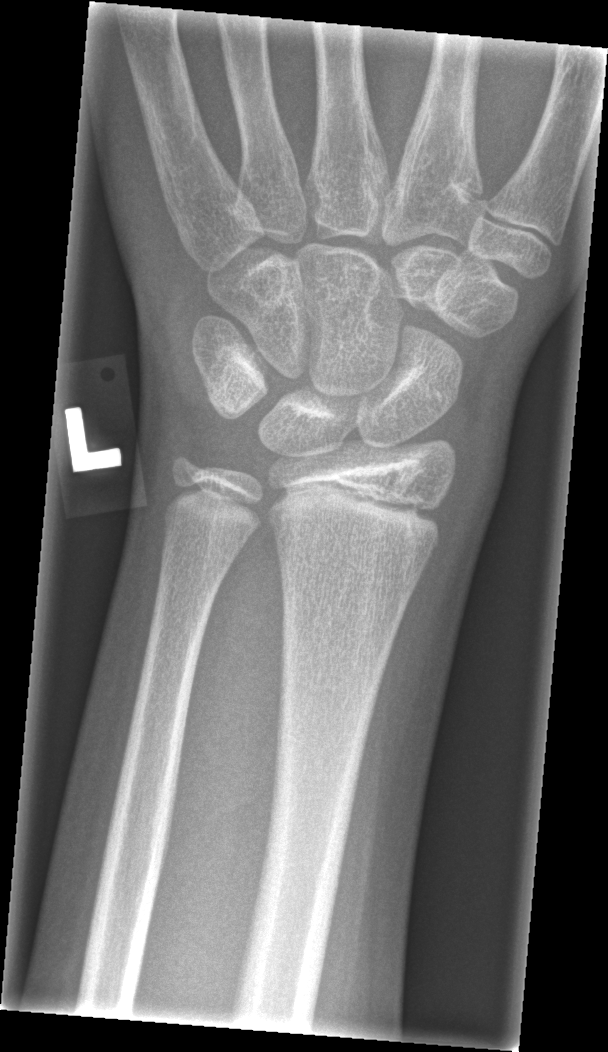

PA | left wrist X-ray | pediatric patient (female, age 10.9) —
Findings: Fracture: none labeled.